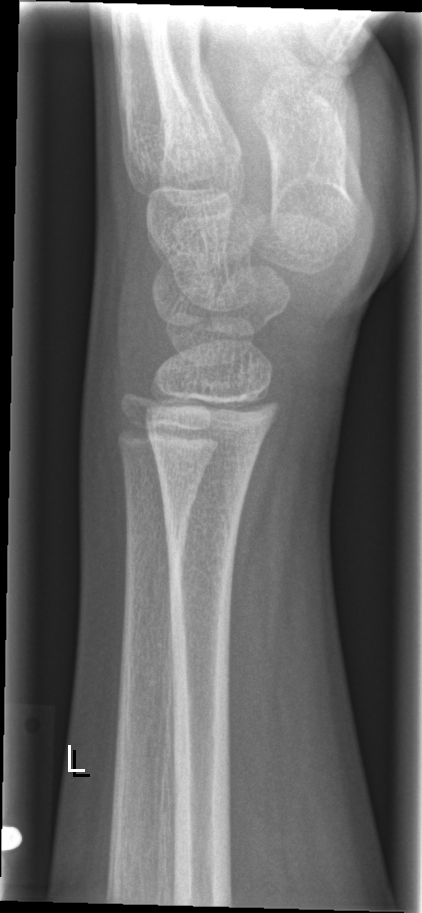
Lat view; Lt pediatric wrist radiograph:
- No fracture annotation.